Right wrist radiograph | lat view | initial study | acquired on Siemens — 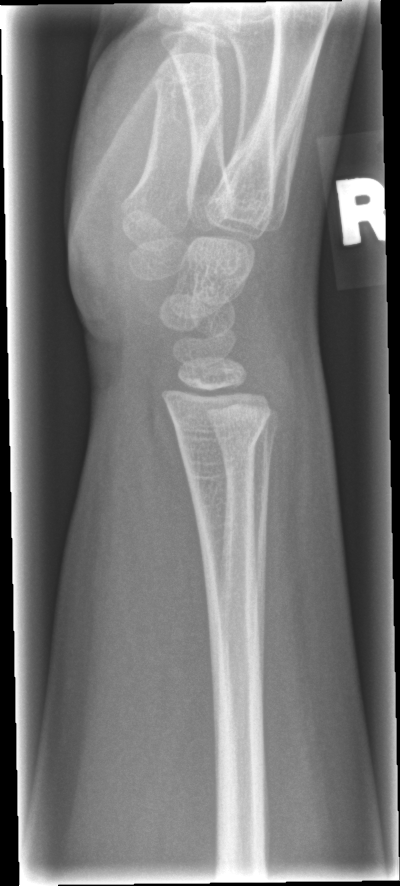 (bounding boxes in image-pixel xyxy)
bone fracture: 1 @ [168, 414, 266, 468]